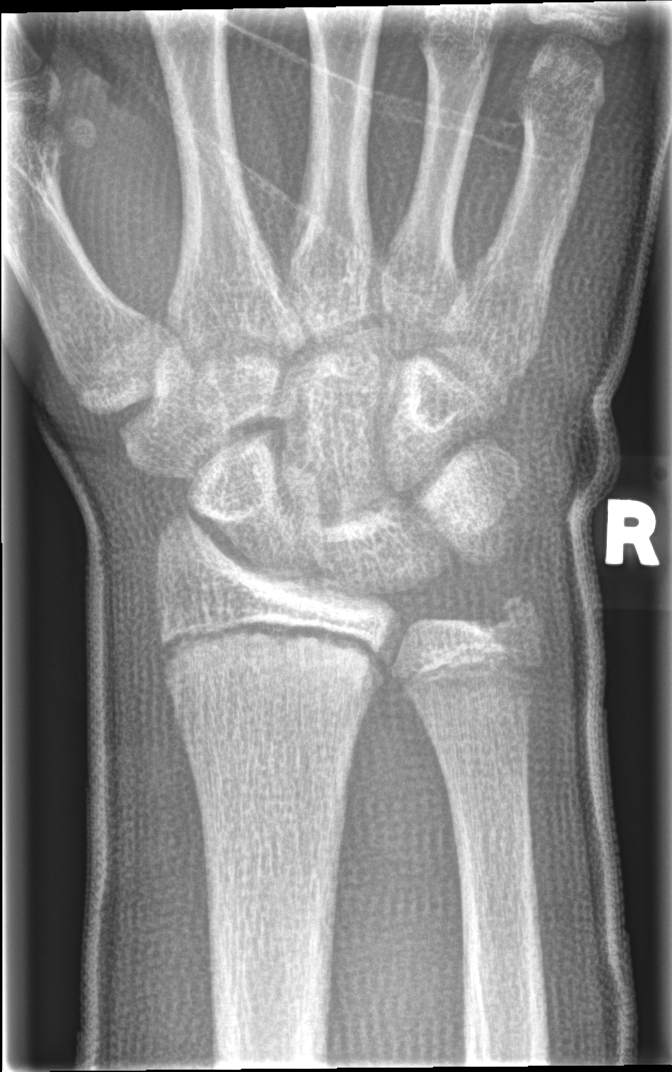 Right wrist XR · posteroanterior view · 15.5-year-old boy · in cast
Two Fx at [159, 616, 383, 692]; [480, 584, 546, 645].
AO code 23r-E/2.1; 23u-E/7.